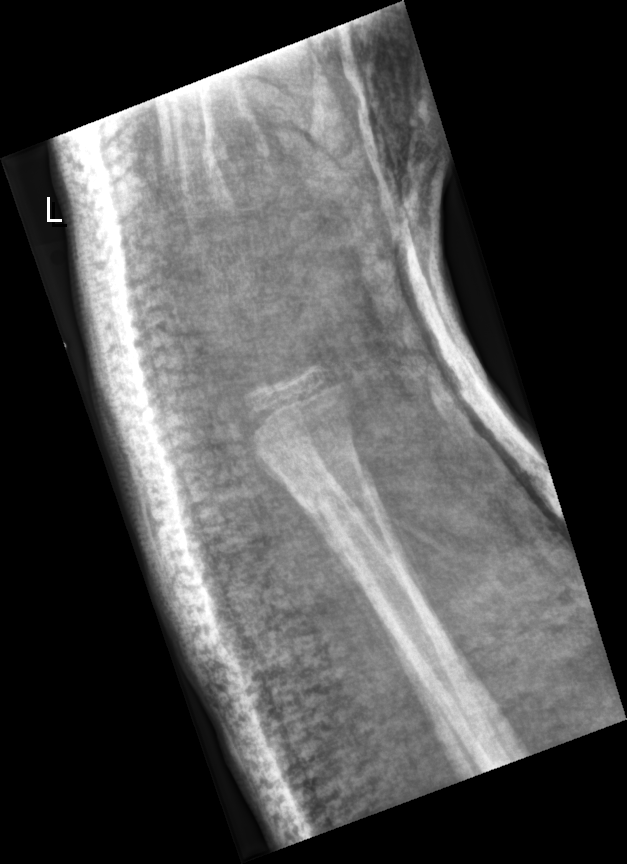 L plain radiograph of the wrist; lat; 6.5-year-old girl; in cast; detector: Siemens.
AO classification = 23r-M/3.1; 23u-M/2.1
Bone fracture = 1 @ [278, 443, 389, 569]